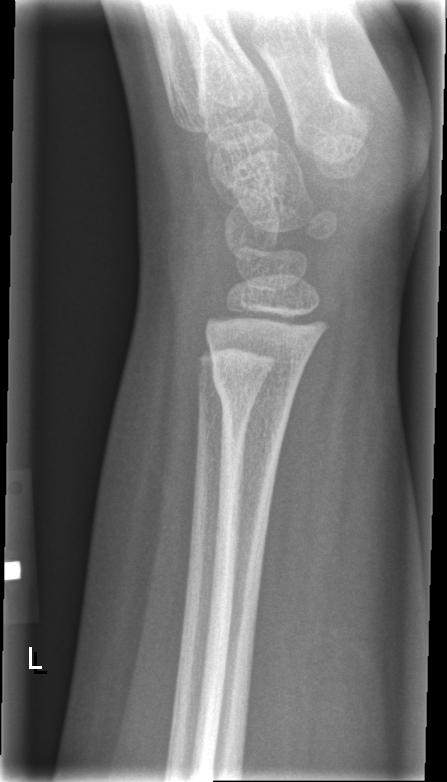
Left wrist X-ray · lat
Findings: Bone fracture: (left=210, top=350, right=303, bottom=408).